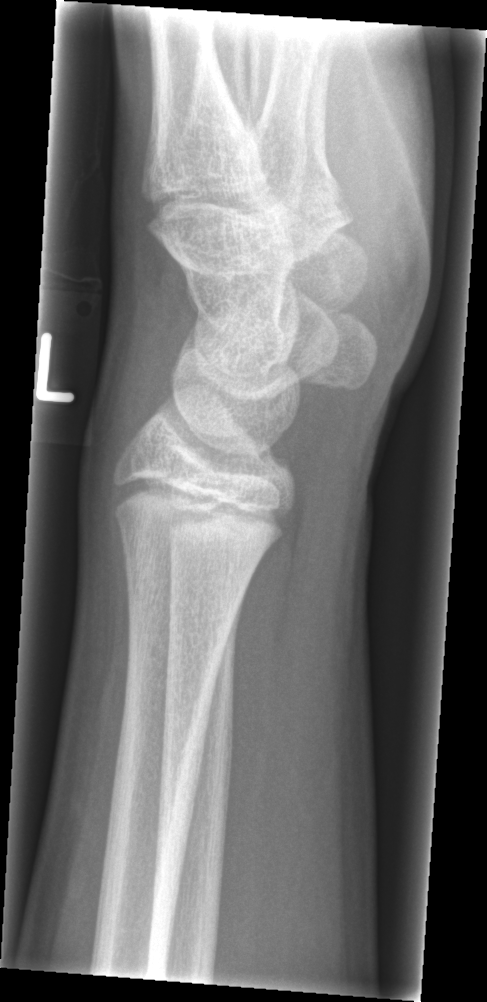
Lateral view, Lt plain radiograph of the wrist, pediatric patient (boy, age 14.5), index exam —
FINDINGS — No fracture annotation.